AP view, right wrist XR, age 11.7 y, girl:
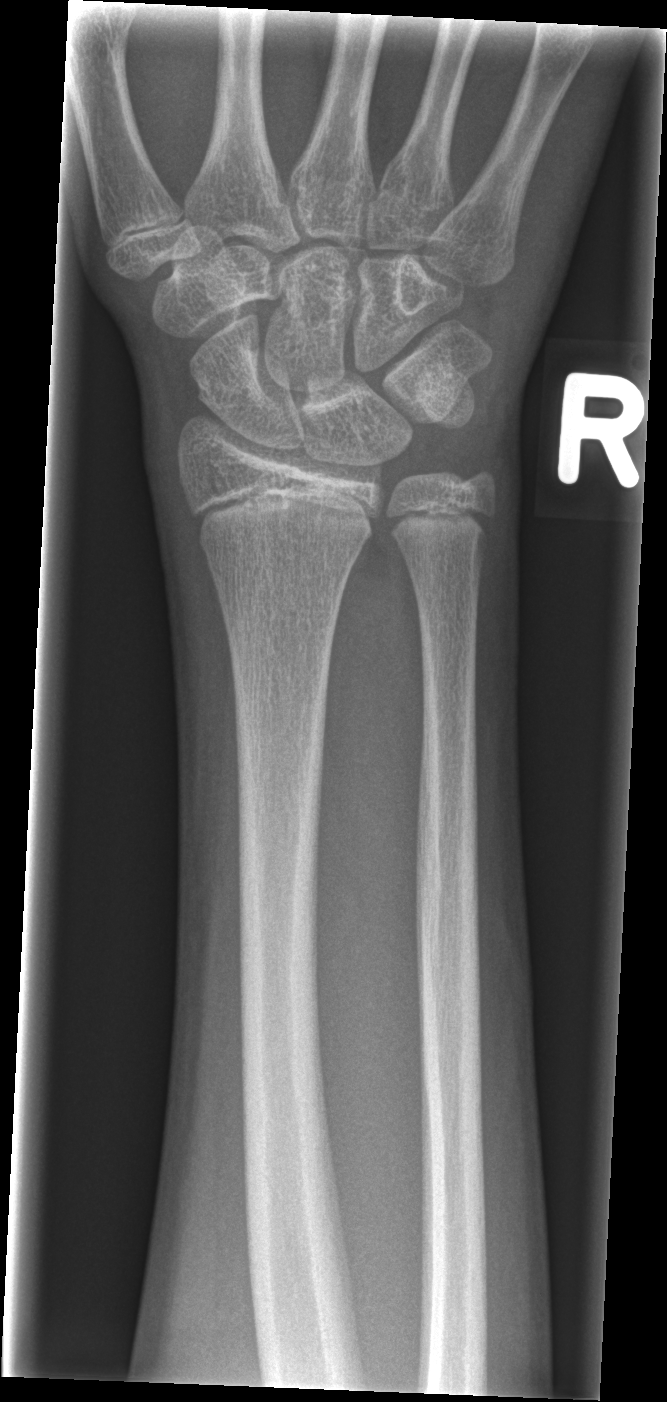
No Fx annotated.